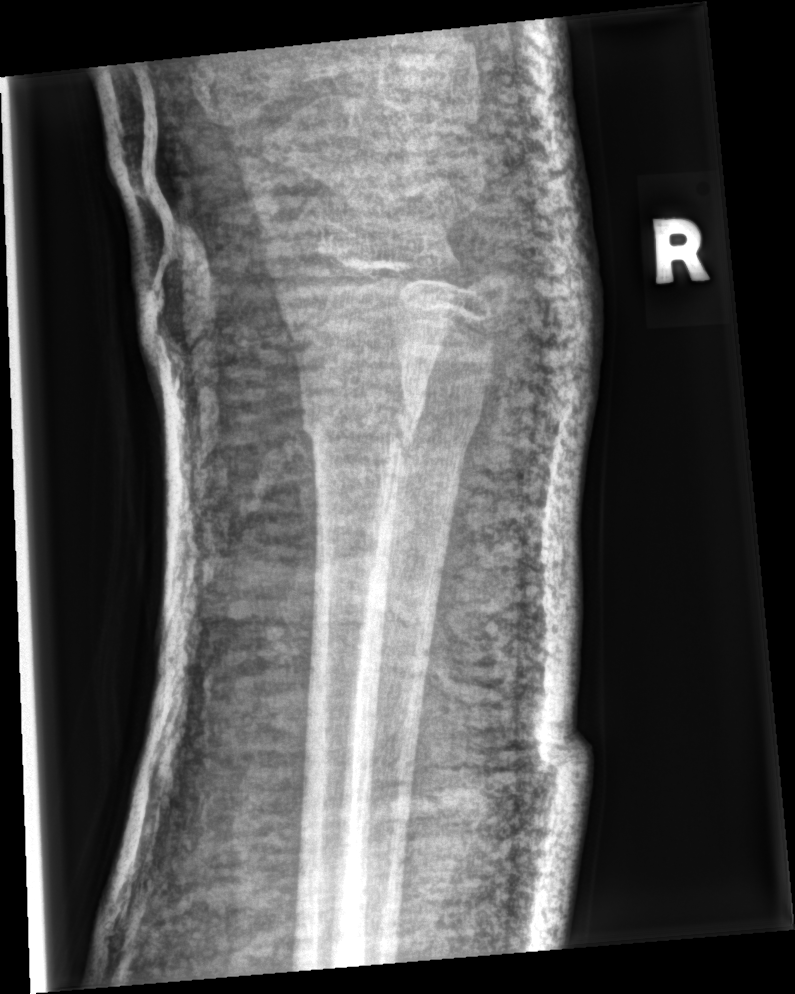
Lateral projection | R wrist XR | 13.6-year-old male | detector: Siemens | 114.5 mm image width:
Fracture identified at (left=302, top=405, right=418, bottom=470) (left=397, top=379, right=493, bottom=448).
AO code 23-M/3.1.